Left plain radiograph of the wrist; PA/AP projection; age 7.7 y, boy.
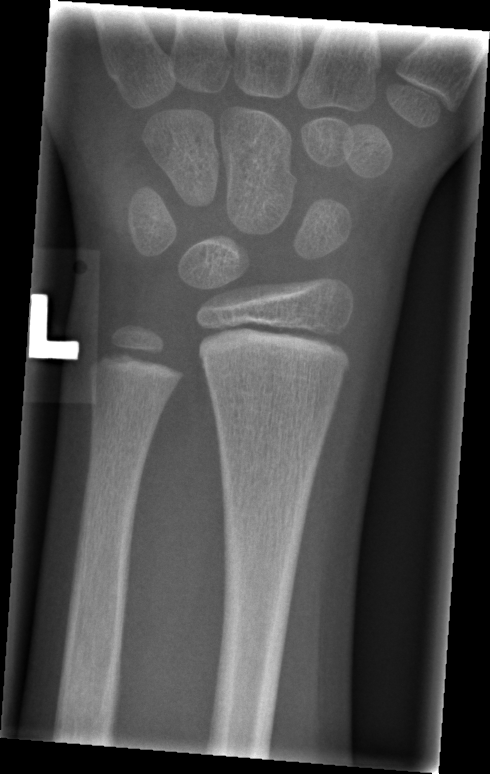 Fracture: none labeled